Right wrist XR; PA projection; follow-up study; imaged through cast; image 96.8 mm wide. 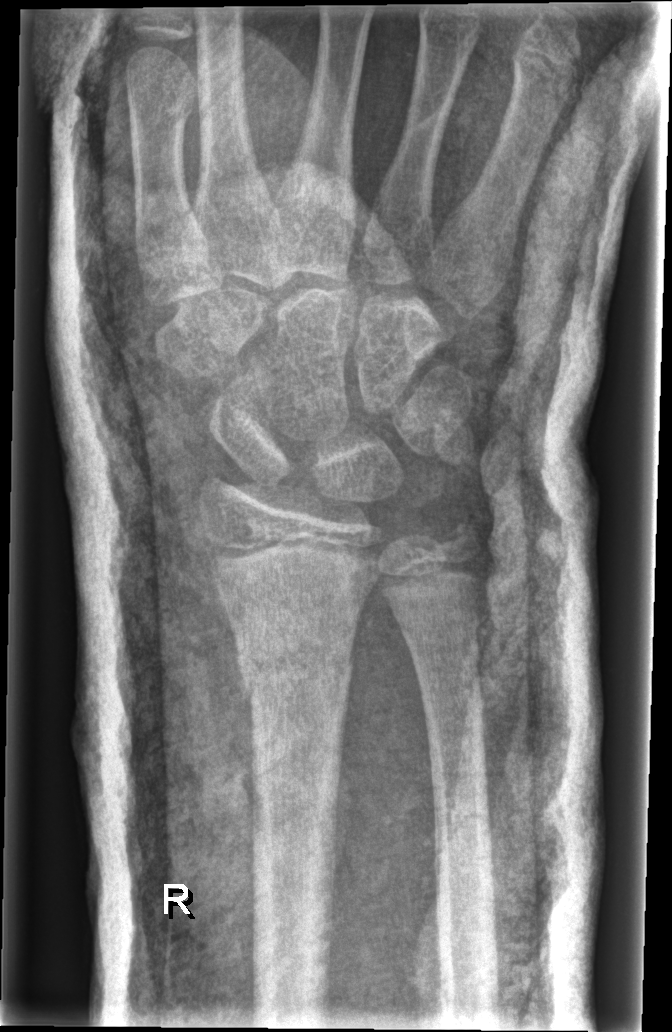 FINDINGS: Fx: [x1=233, y1=632, x2=359, y2=696] [x1=426, y1=508, x2=486, y2=568].